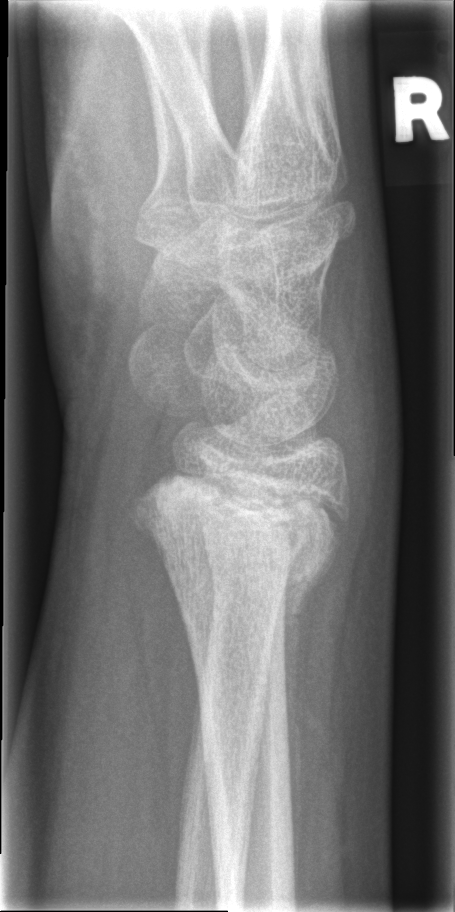

Right wrist plain radiograph of the wrist, lateral projection —
Periosteal thickening identified at (282, 531, 339, 890).
One fracture at (125, 466, 356, 605).
Fracture classified AO/OTA 23r-E/2.1; 23u-E/7.